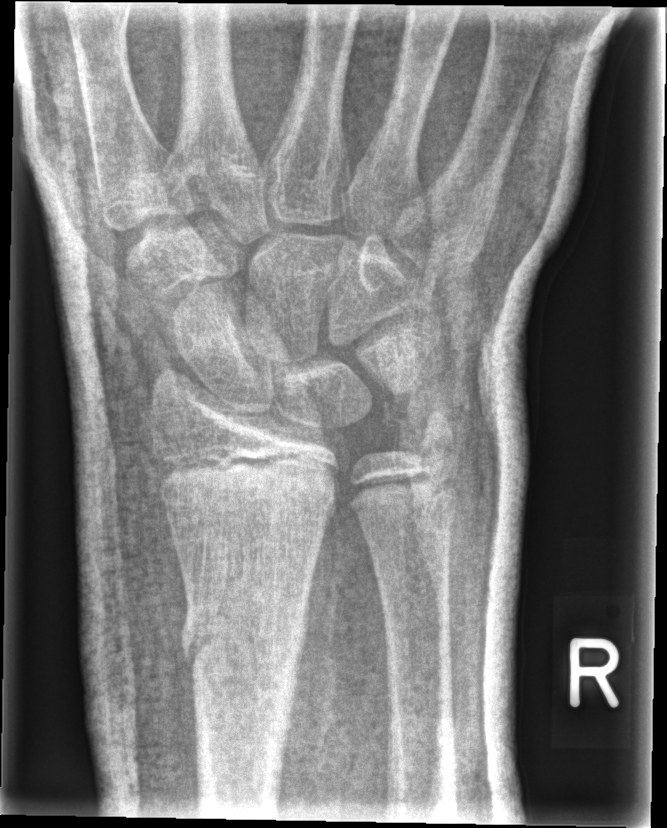 Rt pediatric wrist radiograph; PA; 12.3-year-old girl; 667 by 828 pixels:
Boxes as x1,y1,x2,y2 (top-left / bottom-right, pixel units). Fracture: 179 594 309 684 | 402 405 464 472. AO code 23r-M/3.1; 23u-E/7.